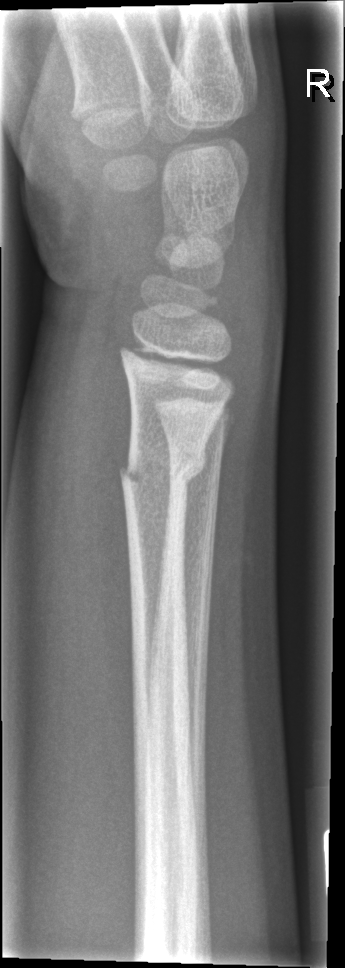
Right wrist radiograph; lateral; age 8.8 y, male.
Fx: 116,441,211,501
AO/OTA: 23r-M/3.1